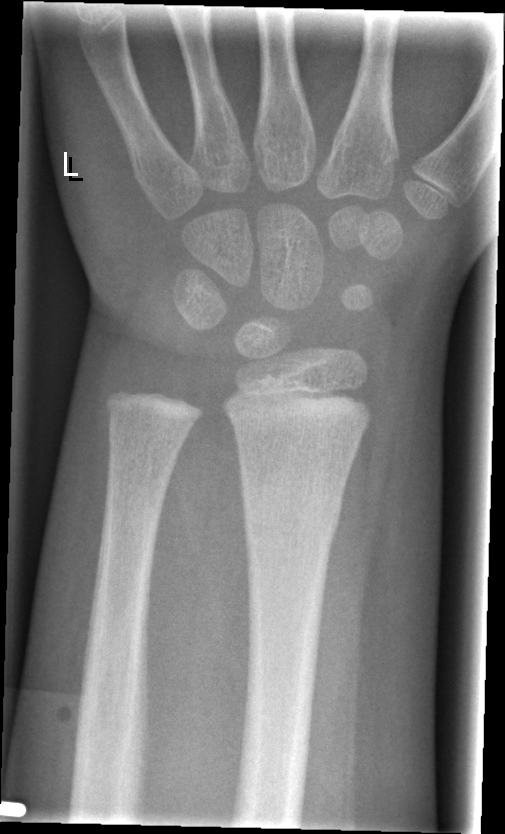
Frontal | L wrist X-ray | 6.2-year-old female:
Coordinates are [x1, y1, x2, y2] in image pixels. AO/OTA classification: 23r-M/2.1. Fx identified at [236, 482, 346, 552].